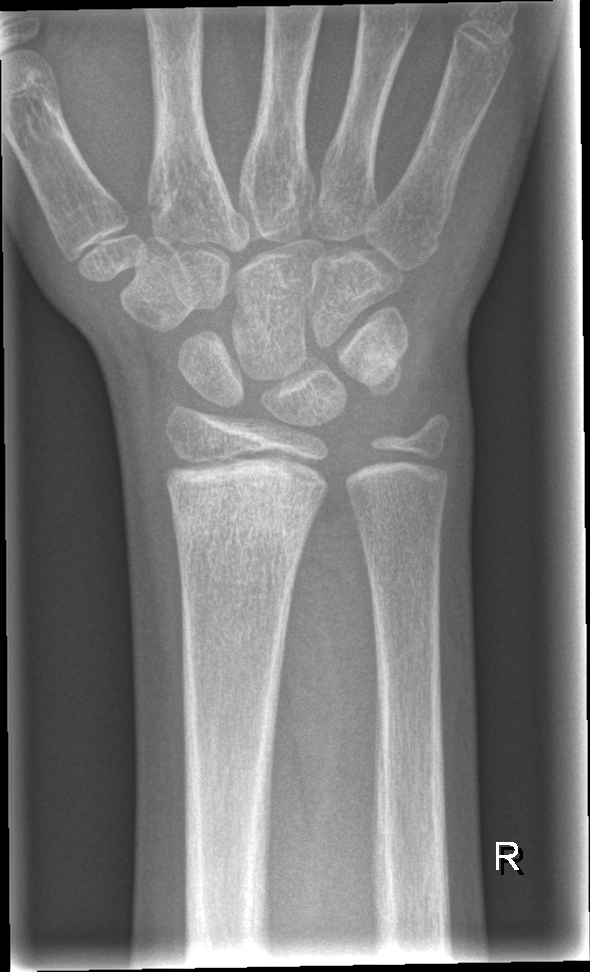

R plain radiograph of the wrist · frontal · female, 10.5 yo —
• Pixel coordinates, top-left origin, xyxy.
• Fracture classified AO/OTA 23r-M/2.1.
• Fx identified at [x1=165, y1=488, x2=322, y2=556].